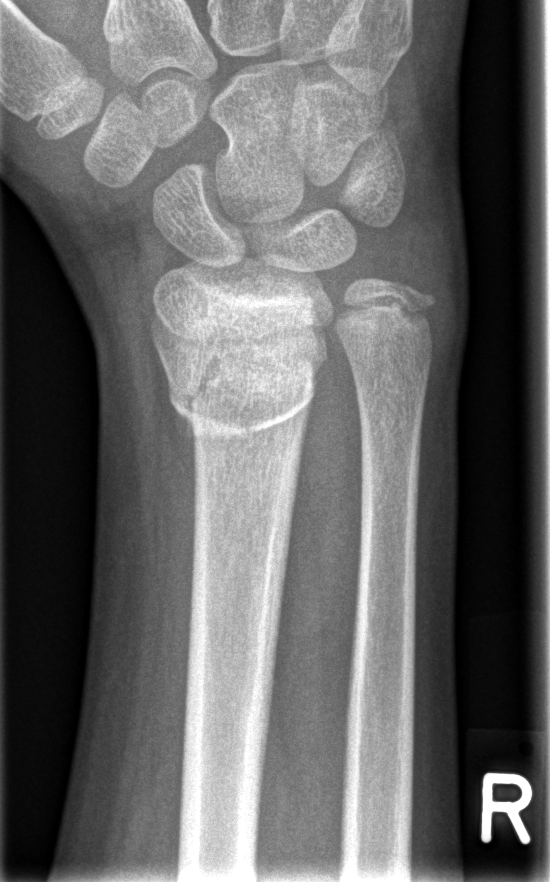 PA view, R pediatric wrist radiograph, index exam.
(bounding boxes in image-pixel xyxy)
Fracture = [x1=160, y1=341, x2=329, y2=450]